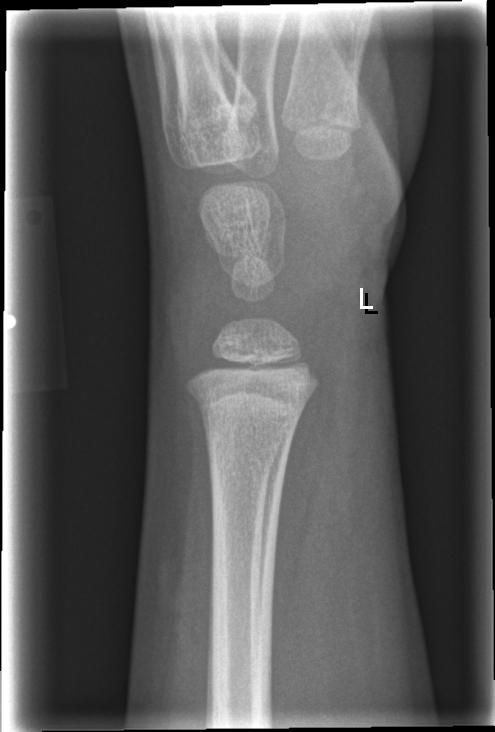 Lateral projection · left wrist plain film · boy, 9 yo.
Findings: Fx identified at 181,378,314,425. AO code 23r-M/2.1.